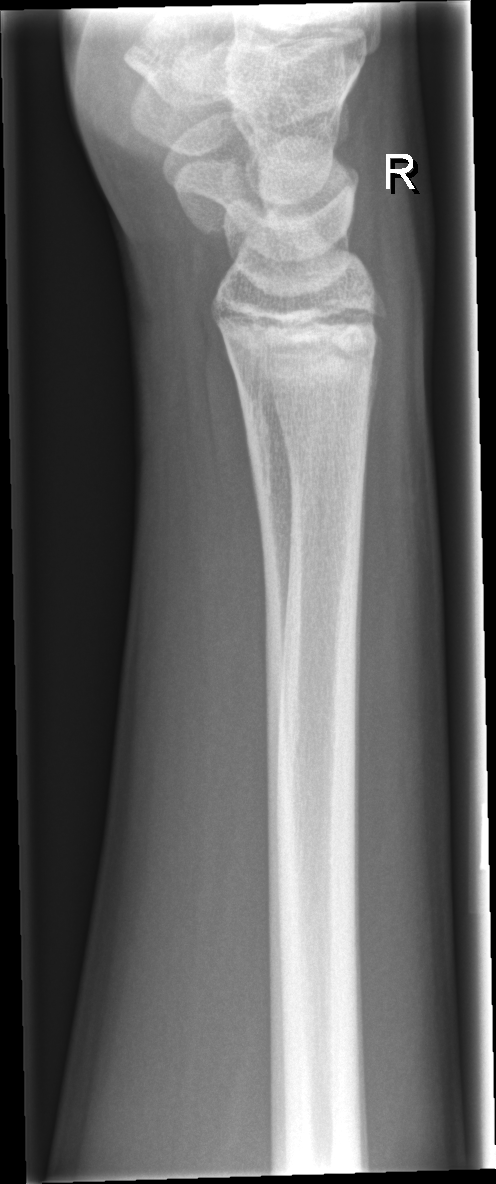
R wrist plain film · lat projection · age 14.2 y, boy · presentation radiograph · 71.4 mm image width.
No fracture labeled.